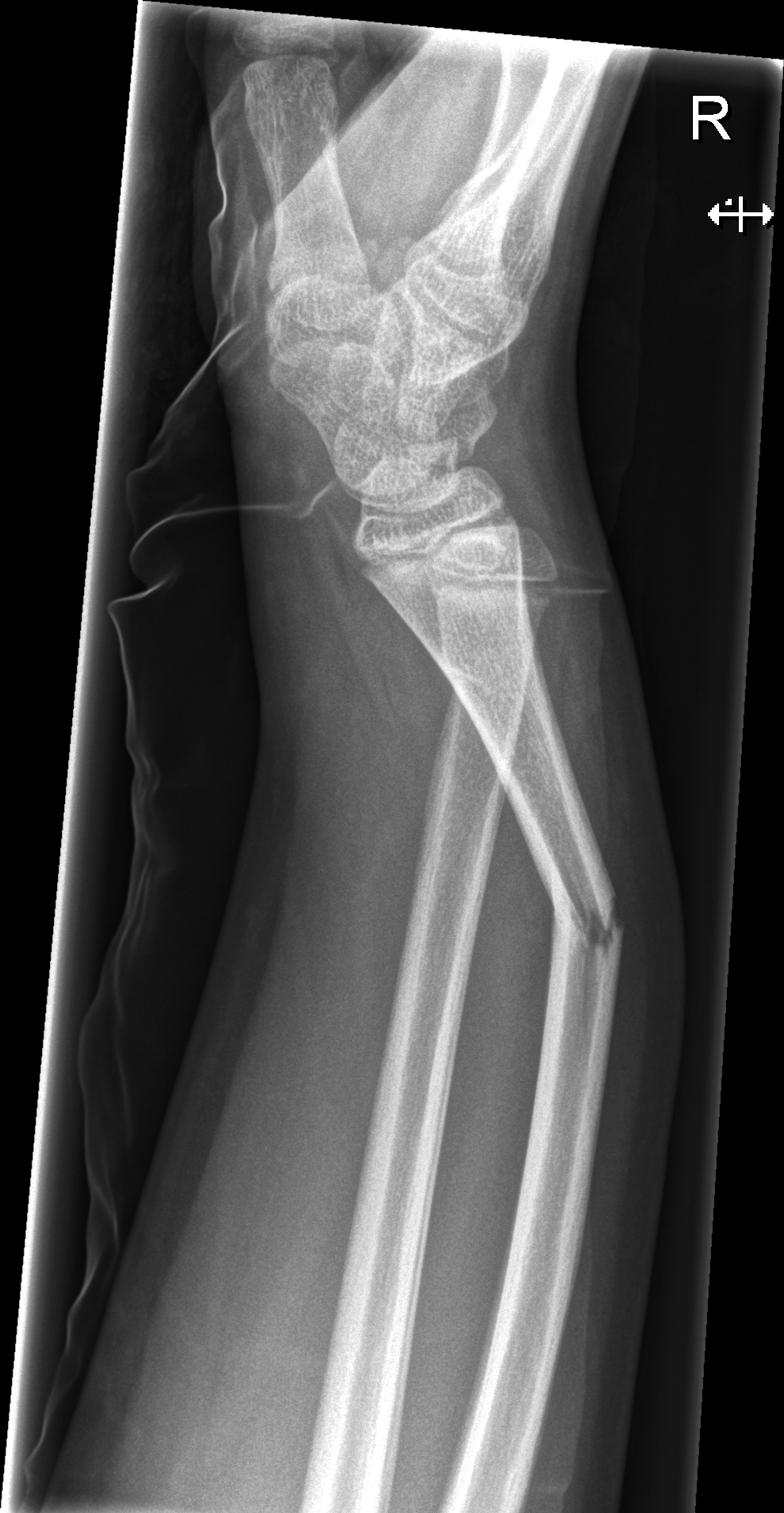 R wrist plain film; lateral projection.
Two Fx at (left=538, top=867, right=629, bottom=965) (left=438, top=646, right=532, bottom=711).